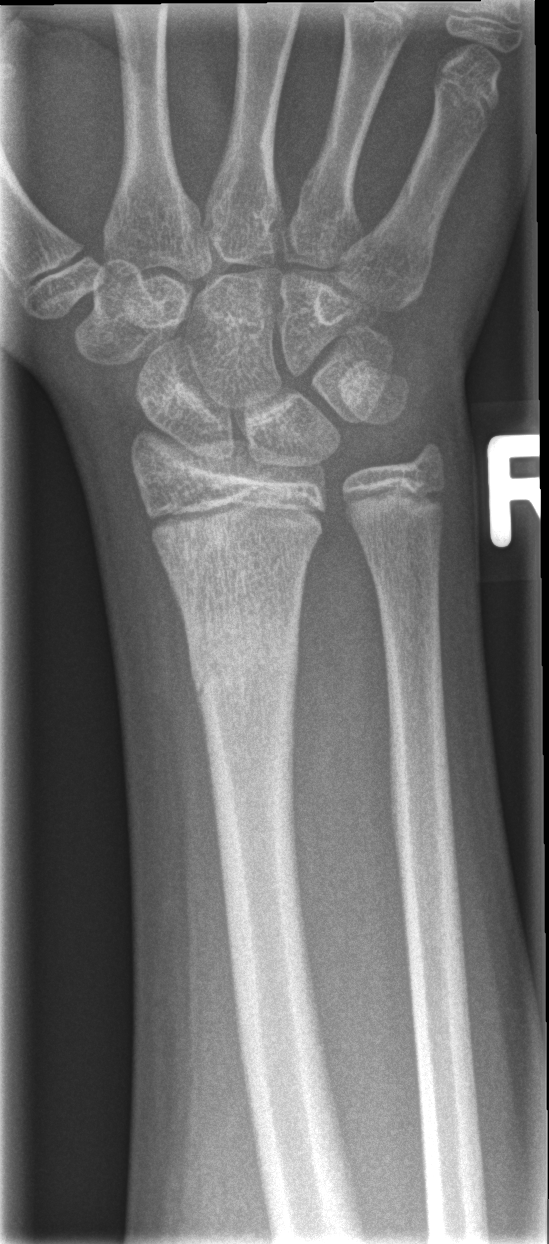

Right wrist XR, PA.
Boxes as x1,y1,x2,y2 (top-left / bottom-right, pixel units).
Fx — (187, 621, 302, 705).
AO/OTA classification: 23r-M/2.1.